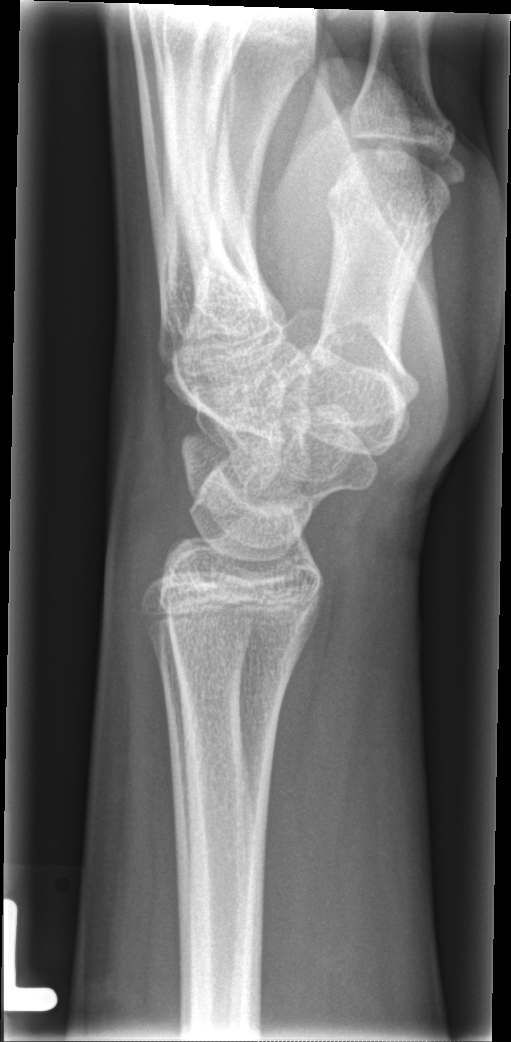 Lat · left wrist X-ray.
No Fx annotated.